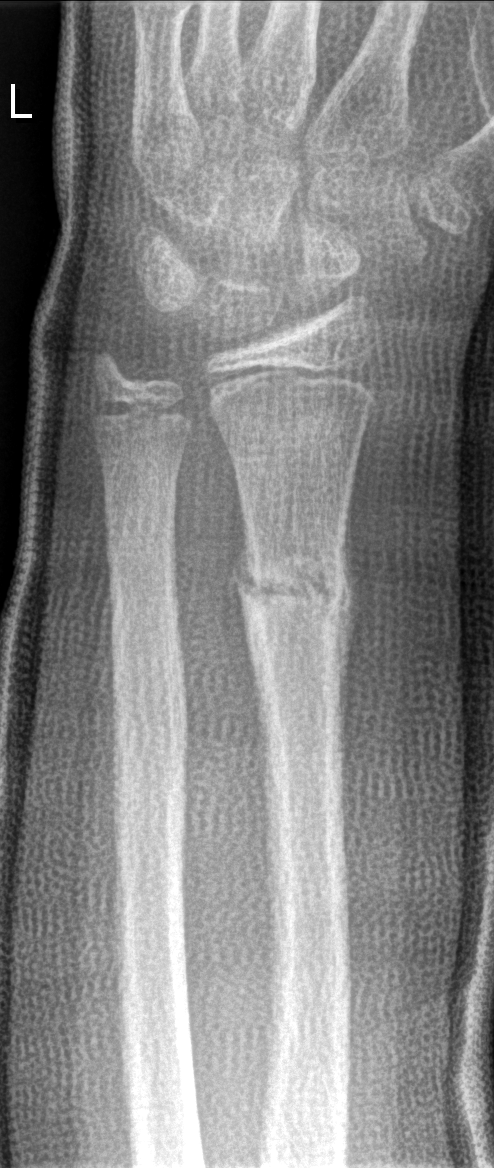
Left wrist pediatric wrist radiograph · frontal view · pediatric patient (girl, age 9.1) · cast present
(bounding boxes in image-pixel xyxy)
Q: Any fracture seen?
A: One bone fracture at 237 543 358 646
Q: What is the AO/OTA classification?
A: AO/OTA classification: 23r-M/3.1
Q: Any periosteal thickening?
A: Periosteal thickening: 337 503 360 751 | 233 490 256 599